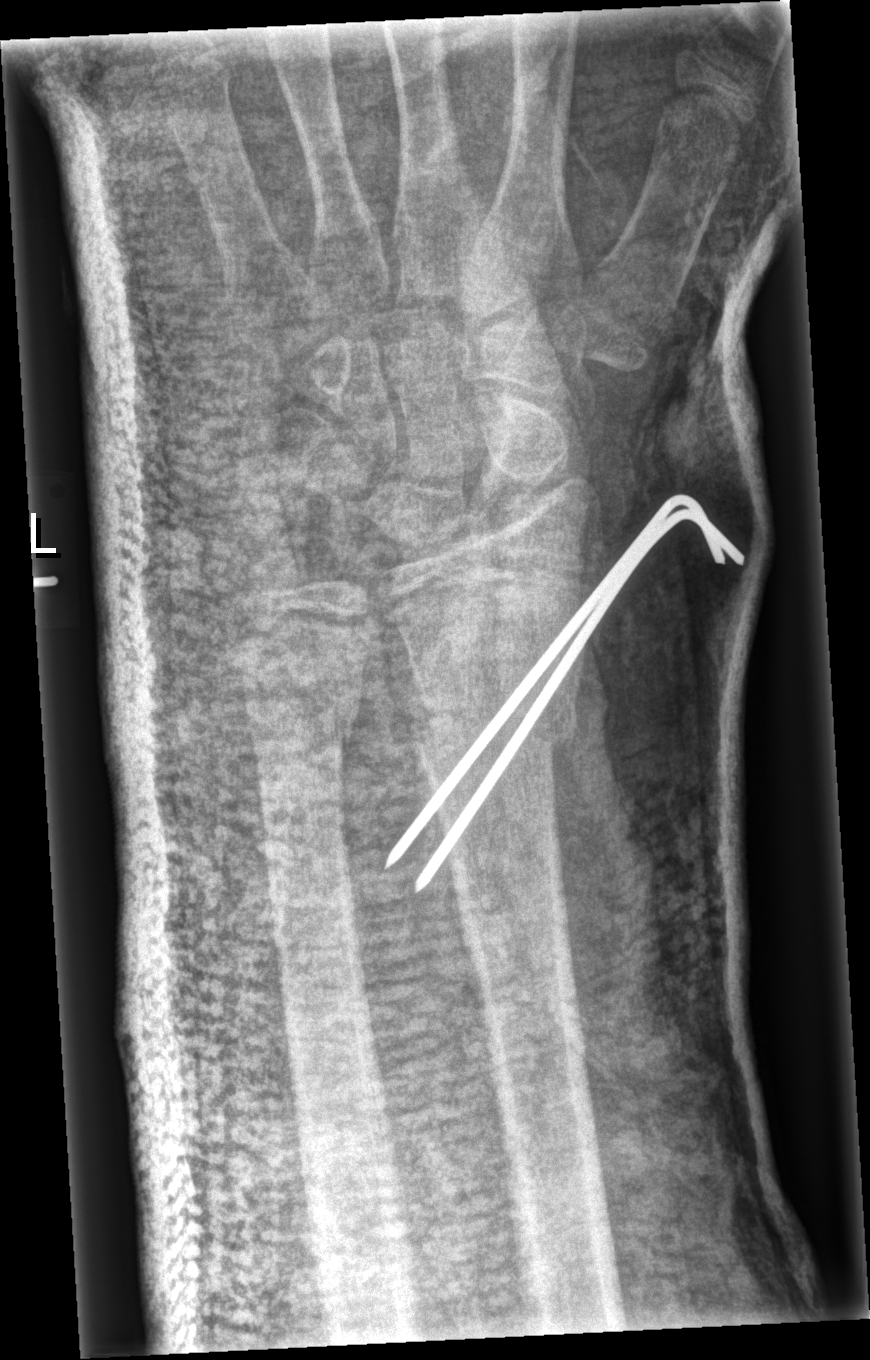

L wrist plain film · PA/AP view · pediatric patient (male, age 12.6) · 870 x 1360 px
(boxes as x1,y1,x2,y2 (top-left / bottom-right, pixel units))
bone fracture = 2 @ [x1=404, y1=674, x2=582, y2=764], [x1=239, y1=681, x2=363, y2=757]
hardware = 1 @ [x1=377, y1=491, x2=745, y2=892]
AO classification = 23-M/3.1; 23u-E/7